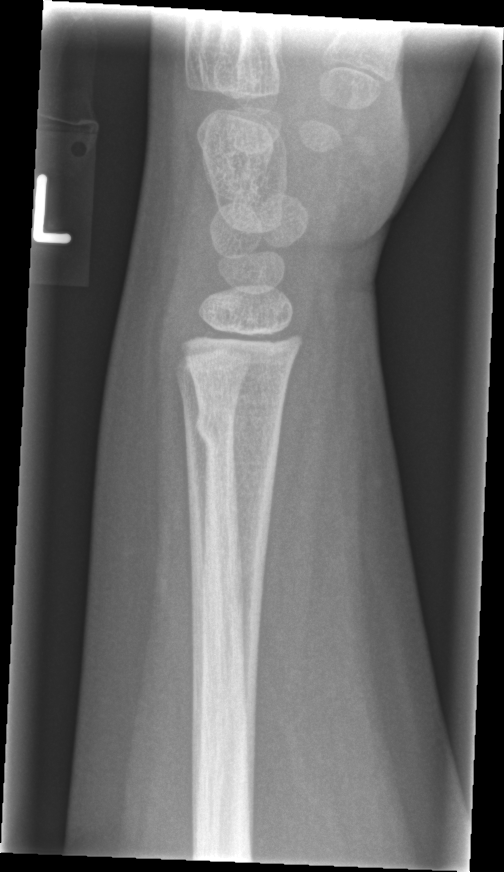
Lateral projection, Lt wrist X-ray, acquired on Siemens.
Q: What is the AO/OTA classification?
A: Fracture classified AO/OTA 23r-M/2.1
Q: Is there a fracture?
A: Bone fracture — (191, 406, 287, 451)